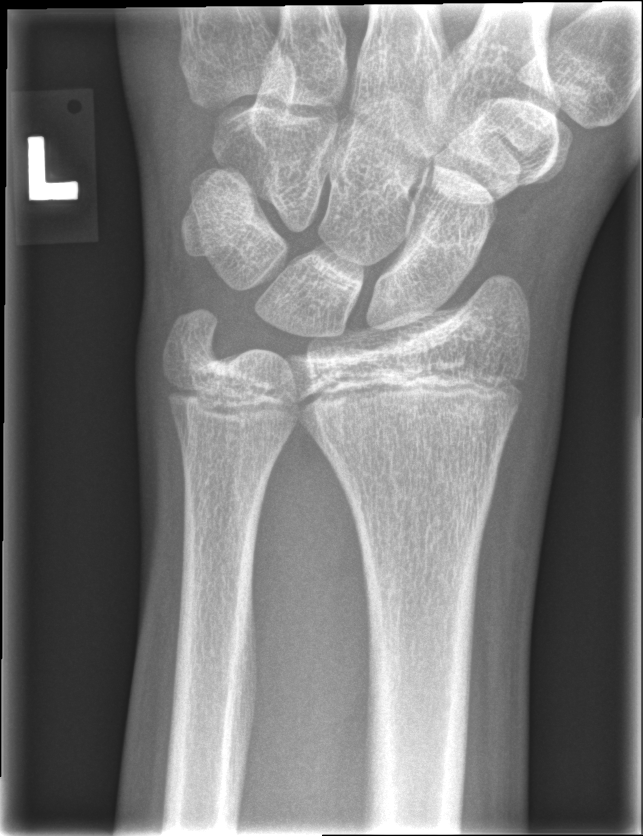
Left wrist radiograph · PA projection · 15.9-year-old boy:
FINDINGS — (coordinates are [x1, y1, x2, y2] in image pixels) Bone fracture identified at (left=325, top=433, right=502, bottom=523).